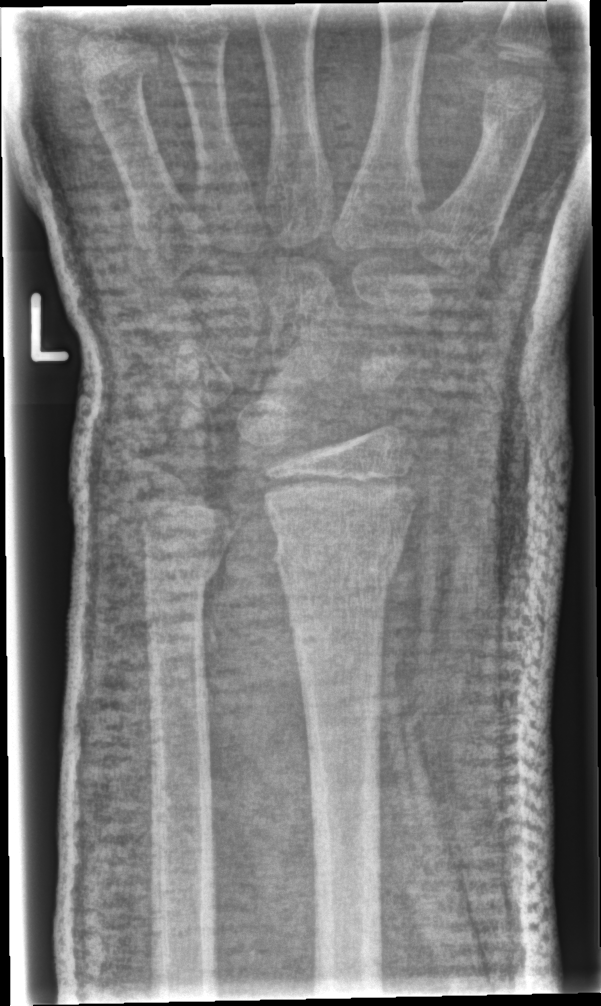
Left wrist X-ray, PA view, age 9.3 y, male, in cast.
AO/OTA: 23r-M/3.1; 23u-M/2.1
Fx: 2 @ bbox(265, 525, 408, 605); bbox(139, 539, 225, 601)